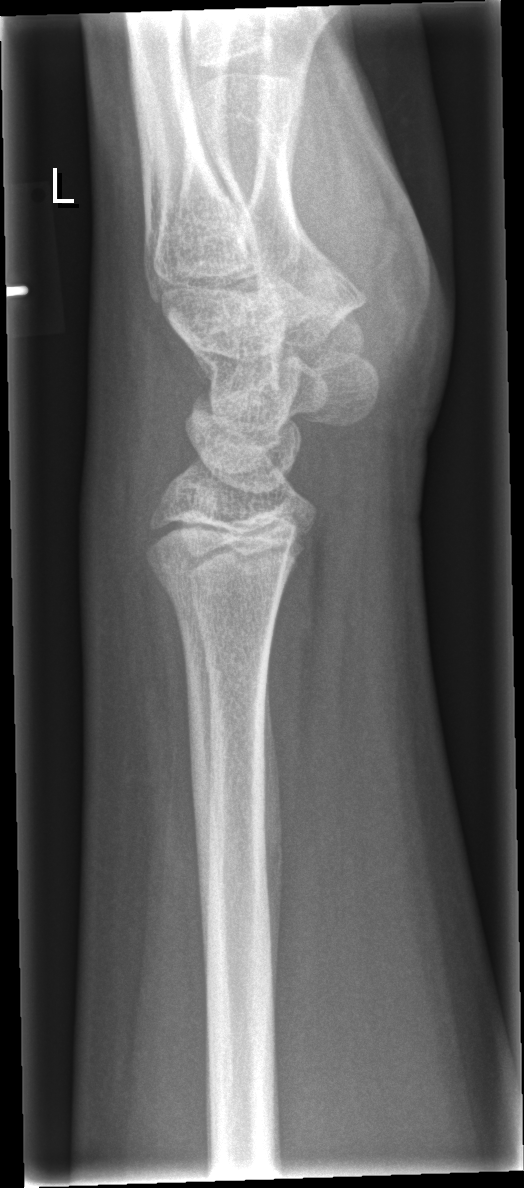
Left wrist X-ray | lat projection | presentation radiograph | acquired on Siemens:
Soft tissue abnormality identified at [69, 422, 182, 720]. Fracture classified AO/OTA 23r-M/2.1. Bone fracture: [146, 551, 287, 633].